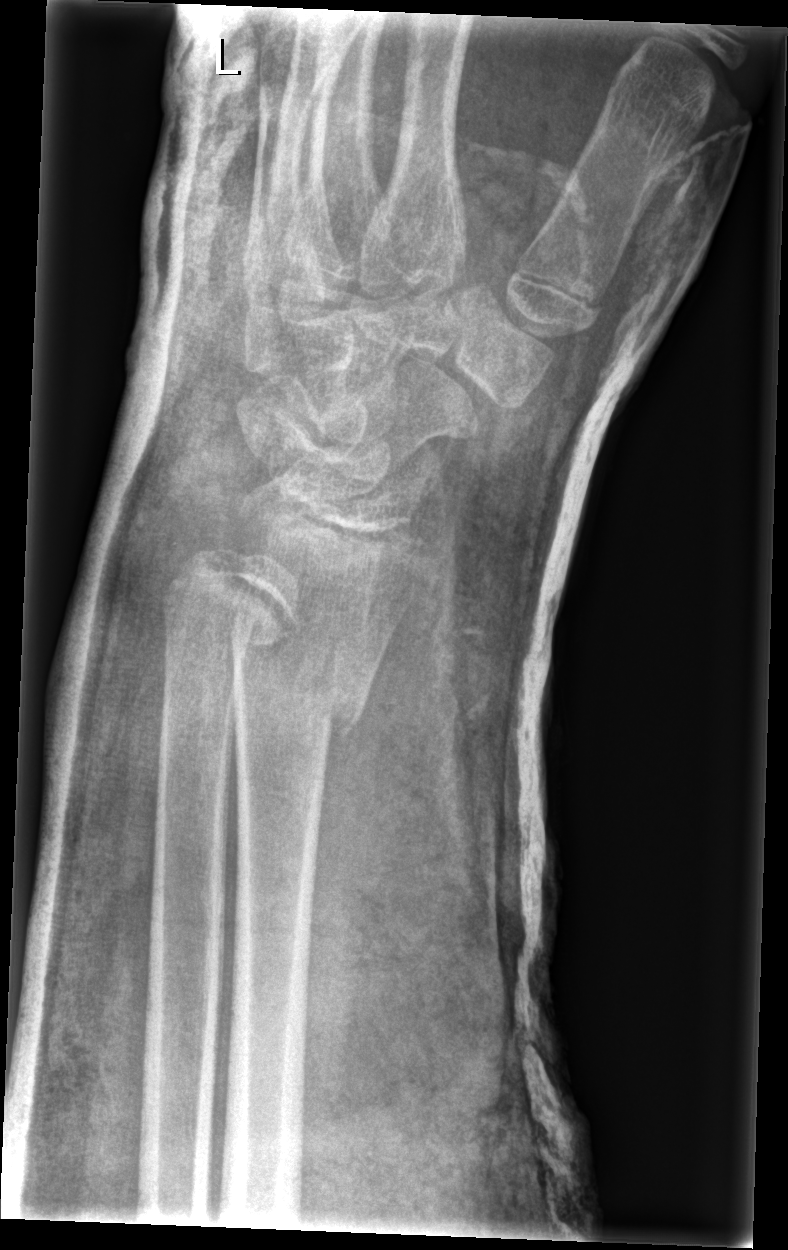

L wrist plain film | oblique view | imaged through cast | acquired on Siemens | 788 x 1250 px:
(bounding boxes in image-pixel xyxy)
AO classification = 23r-M/2.1; 23u-E/2.1
bone fracture = 2 @ (226, 638, 367, 761); (163, 547, 299, 656)